Posteroanterior; R plain radiograph of the wrist; detector: Siemens; image size 764x1088.
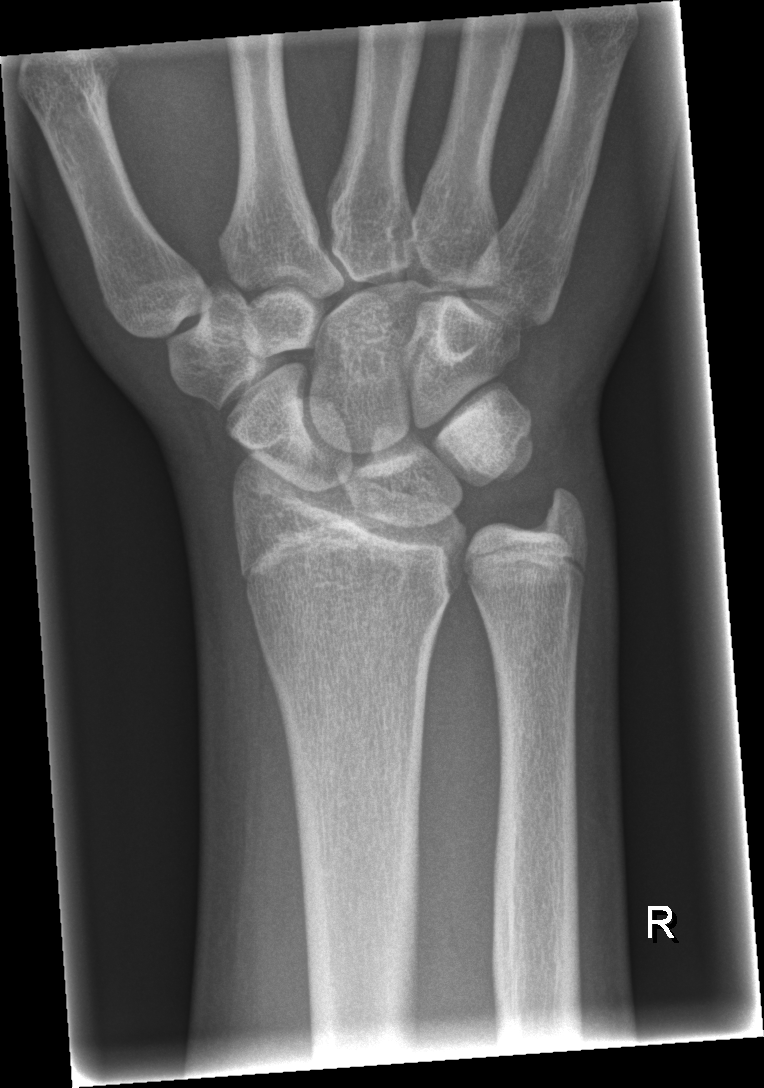

Findings: No Fx annotated.